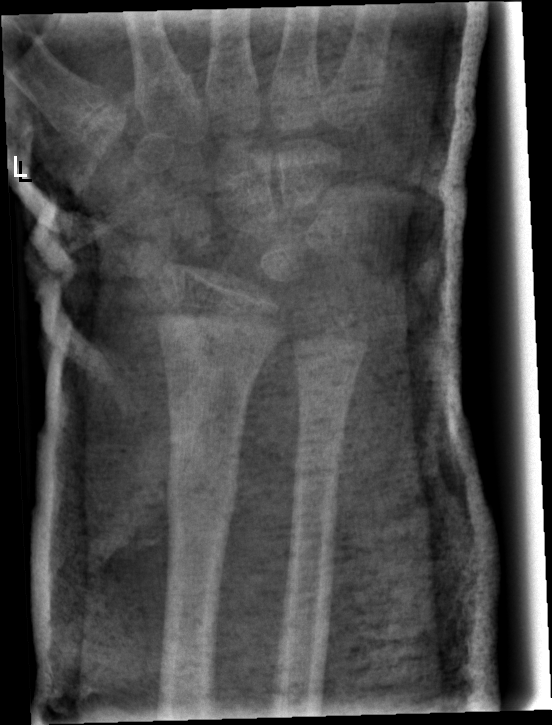 AP projection; Lt pediatric wrist radiograph; imaged through cast; acquired on Siemens; 552 x 725 px
FINDINGS: (pixel coordinates, top-left origin, xyxy) Fracture — 162 466 241 532.